Right plain radiograph of the wrist; lat projection:
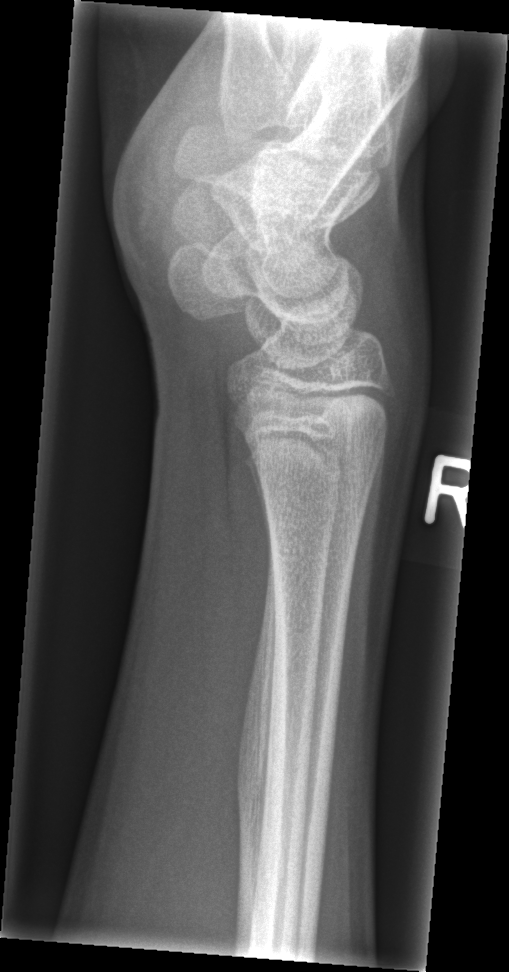

Fracture = none labeled